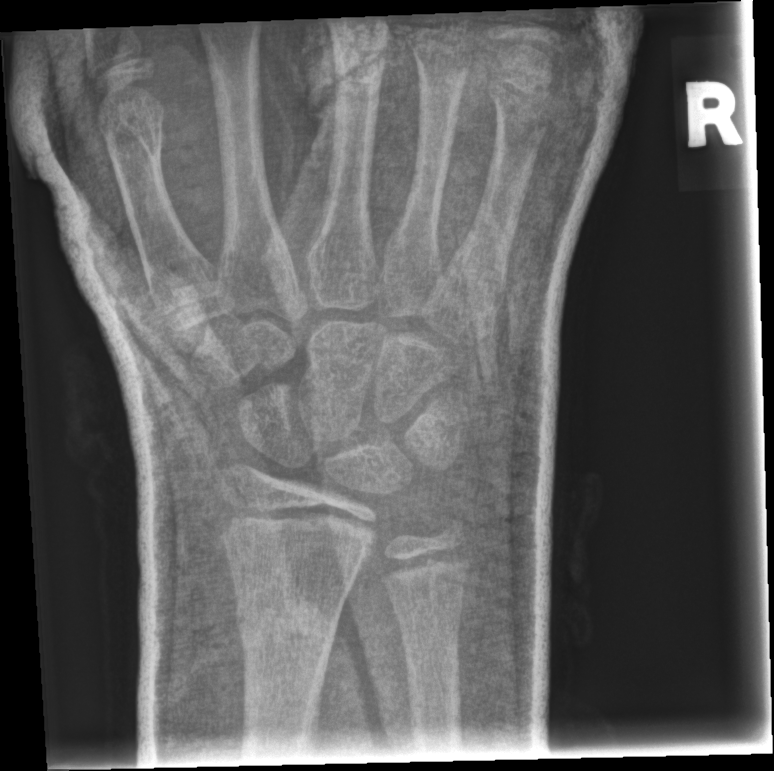

Posteroanterior view, R plain radiograph of the wrist, subsequent exam, 774 x 771 px —
FINDINGS: Fracture: bbox(235, 592, 339, 659).